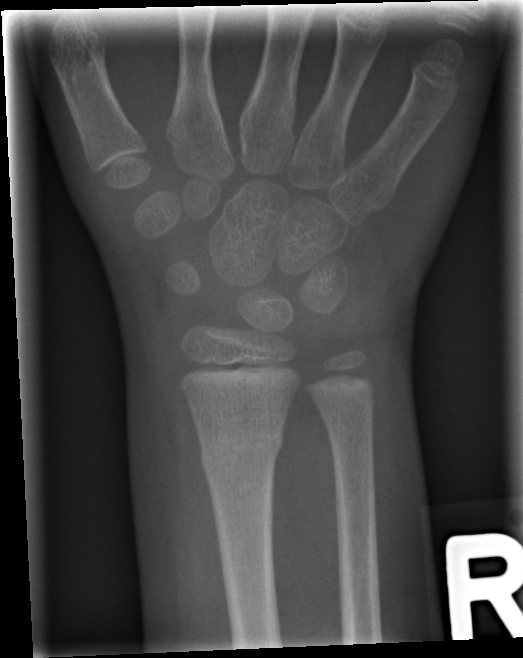
Right wrist plain film | PA/AP view | 5.8y F
Pixel coordinates, top-left origin, xyxy.
Fx identified at [x1=197, y1=421, x2=286, y2=482].